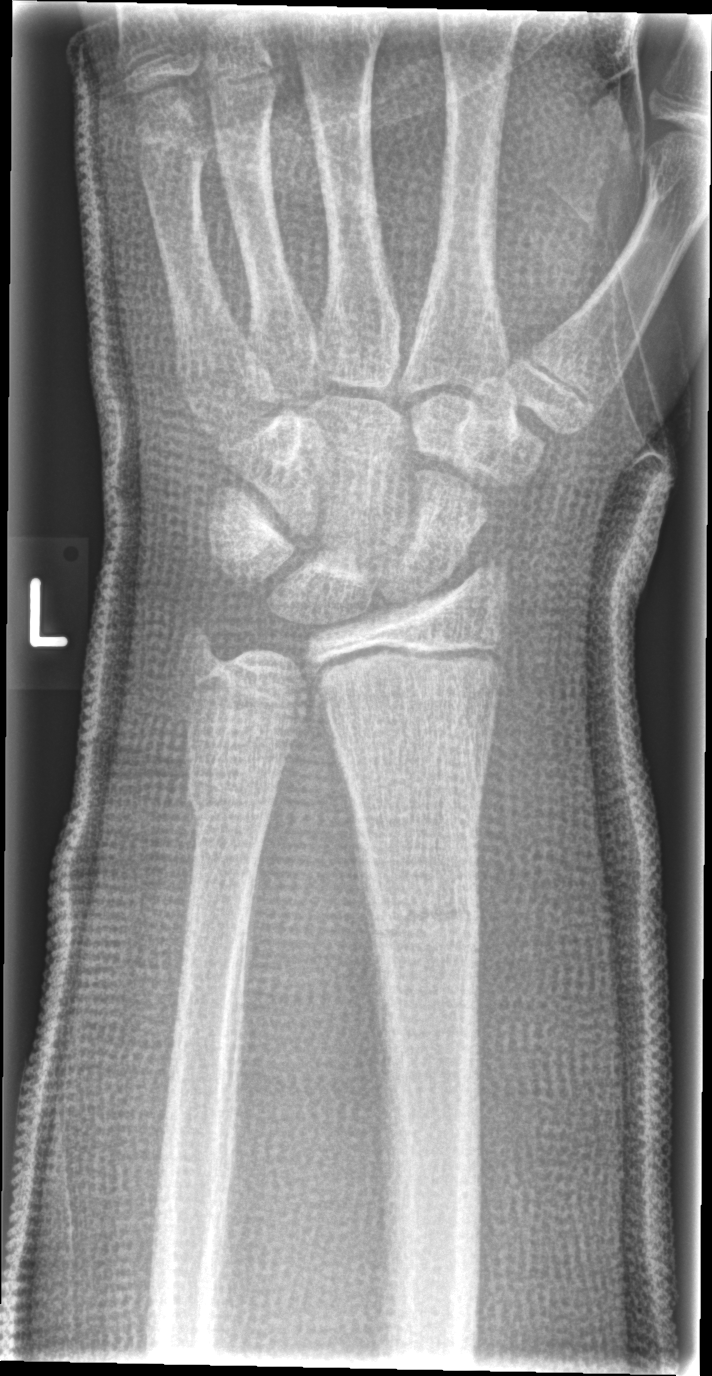 AP projection · left wrist radiograph · 14-year-old boy · 712x1376 —
{
  "fracture": "bbox(363, 878, 485, 947); bbox(182, 766, 280, 827)"
}